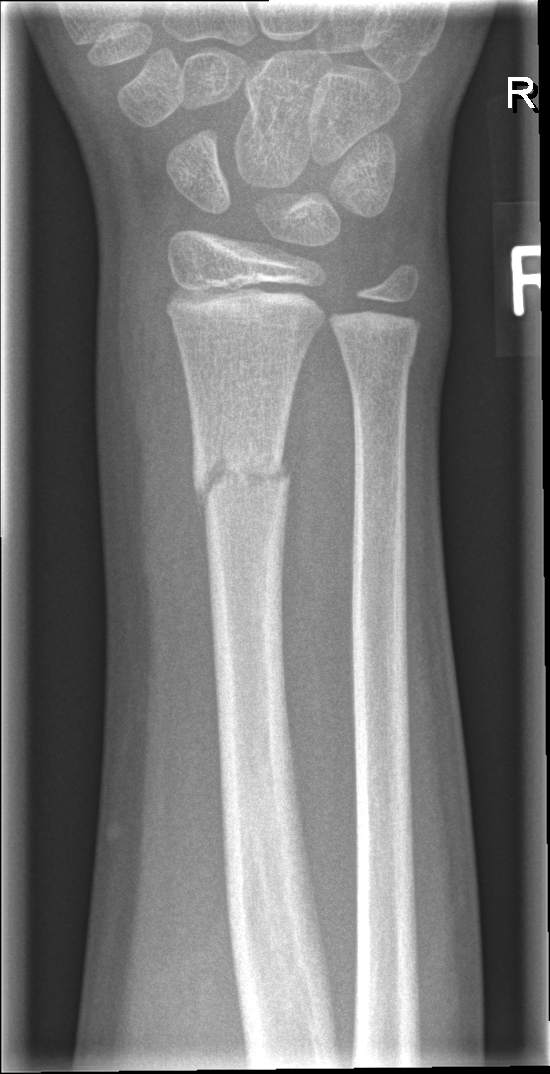 PA view | R pediatric wrist radiograph | pediatric patient (boy, age 9.7):
• Bounding boxes in image-pixel xyxy.
• Soft-tissue swelling — [x1=97, y1=231, x2=199, y2=584].
• AO/OTA classification: 23r-M/3.1; 23u-M/2.1.
• Bone fracture identified at [x1=188, y1=433, x2=293, y2=511], [x1=335, y1=328, x2=419, y2=379].